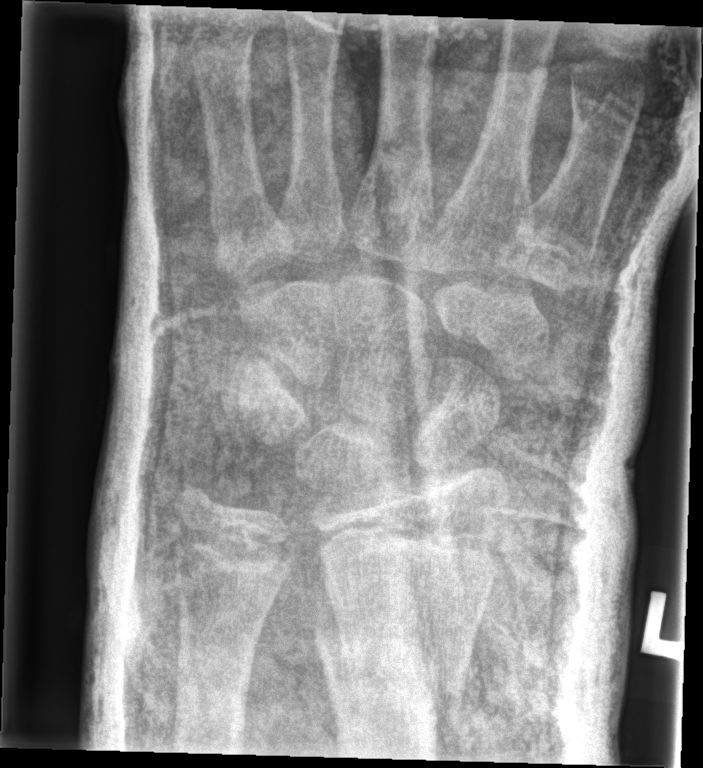 Frontal view | left wrist plain film | cast present | detector: Siemens.
FINDINGS: AO/OTA classification: 23r-M/3.1. Bone fracture — <313,611>-<474,711>.